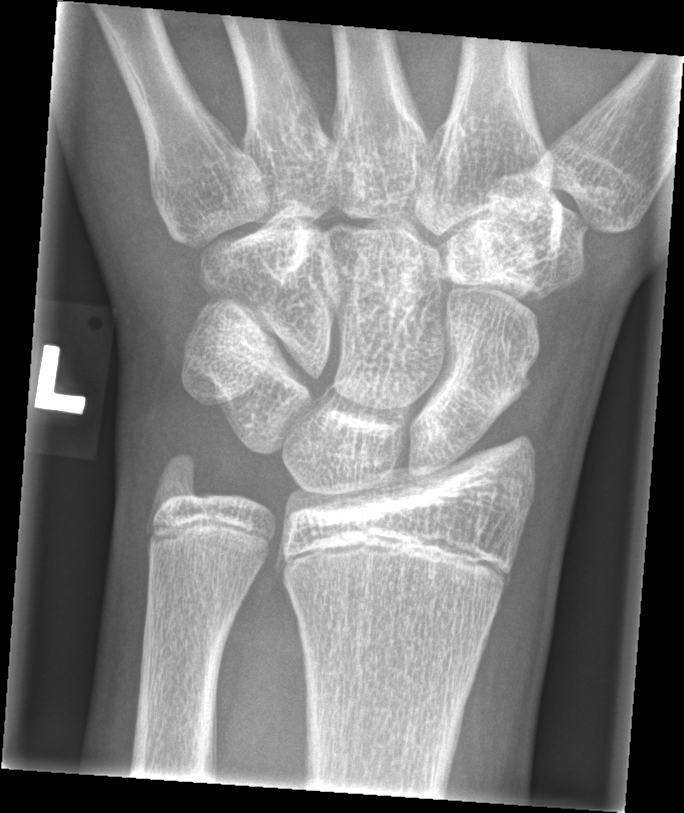 PA/AP projection; left wrist pediatric wrist radiograph; pediatric patient (male, age 17.3) —
* No Fx annotated.